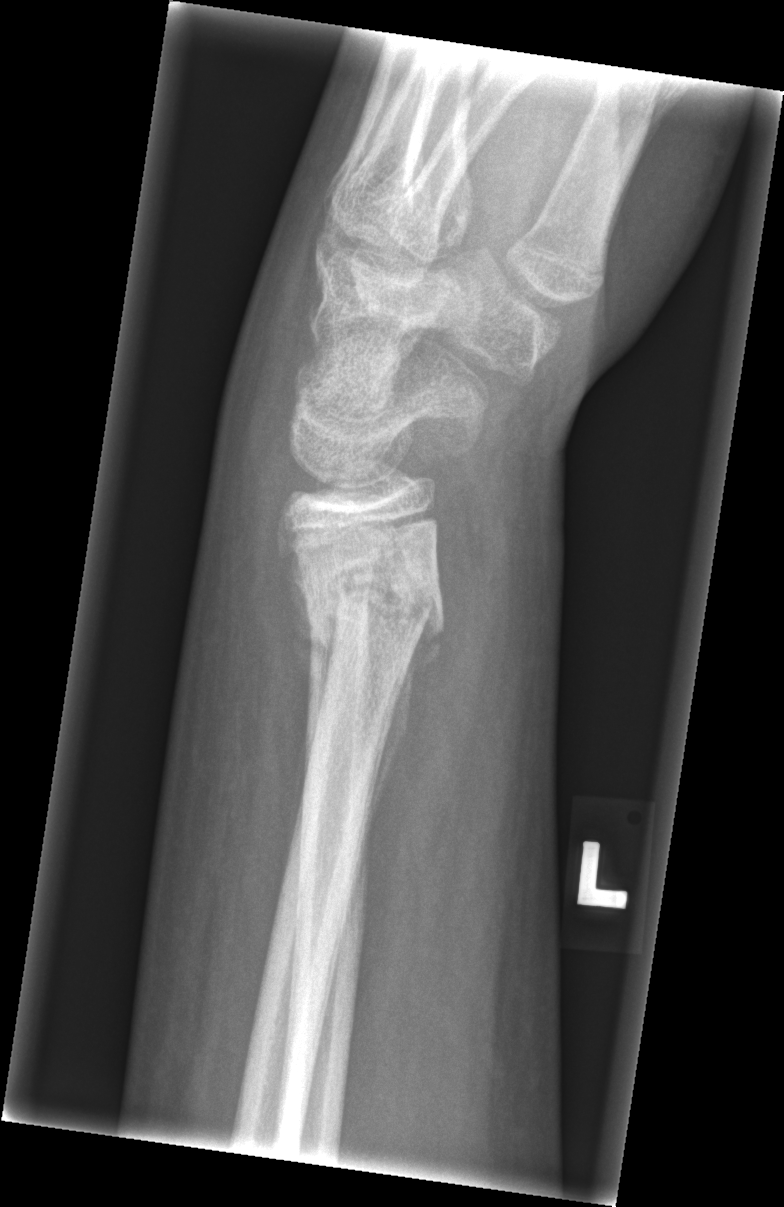
Lt wrist XR, lateral view, 784 x 1207 px —
AO/OTA classification: 23r-M/3.1; 23u-E/7. Fracture: (left=279, top=536, right=443, bottom=736). One periosteal new bone at (left=359, top=595, right=443, bottom=839).